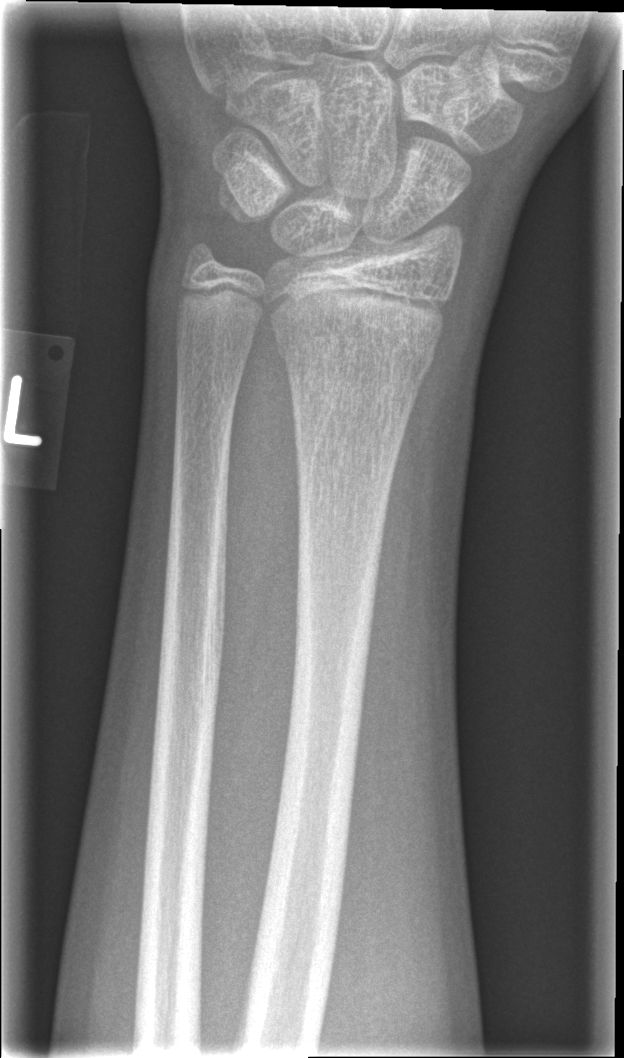 L wrist X-ray; AP projection; age 12.5 y, female
Fracture: 1 @ 272 313 442 387
AO code: 23r-M/2.1